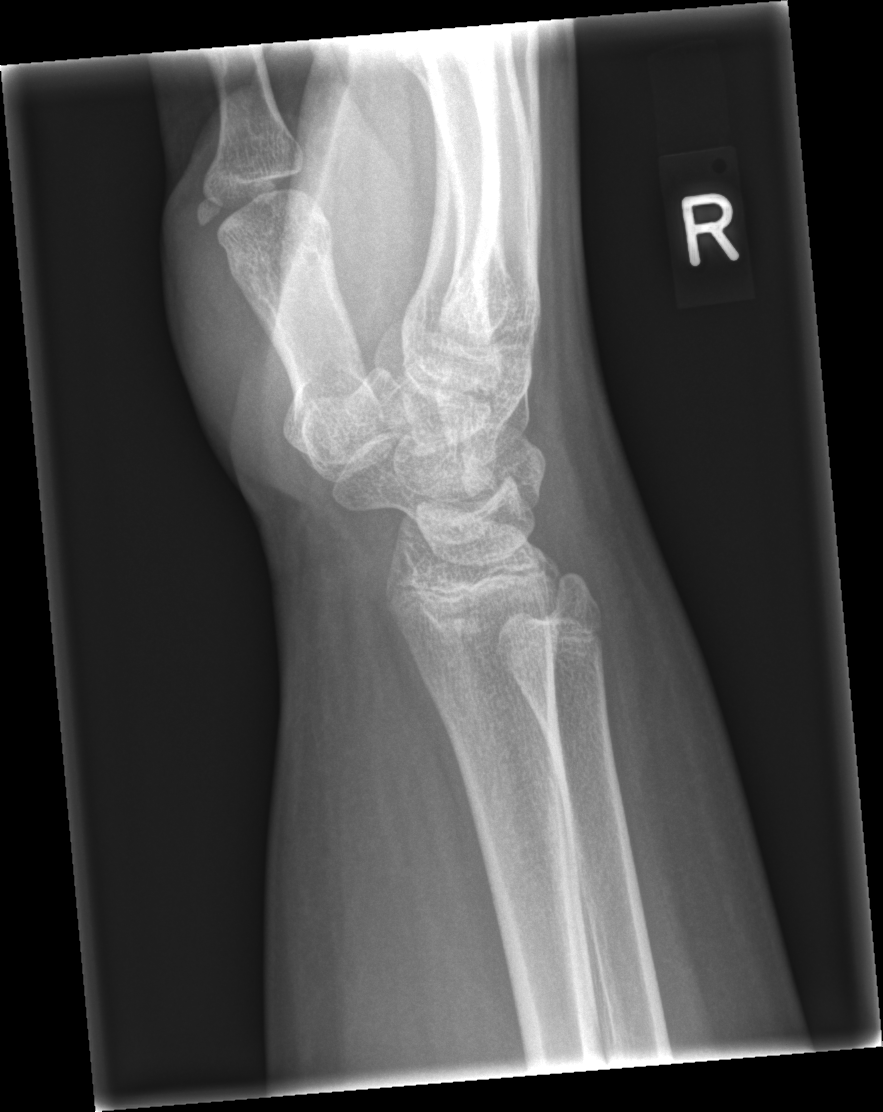 Right wrist pediatric wrist radiograph; lateral projection; image width 127.2 mm.
* No fracture labeled.